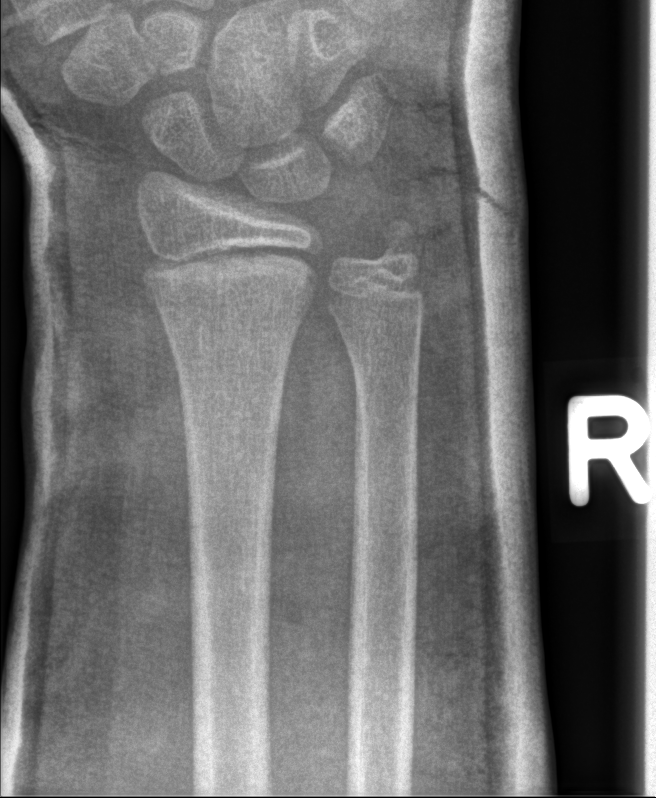
Right wrist plain film · frontal view · follow-up · cast present:
(pixel coordinates, top-left origin, xyxy)
Q: Fracture present?
A: Fx — [x1=134, y1=242, x2=321, y2=298] [x1=368, y1=214, x2=429, y2=281]
Q: What is the AO/OTA classification?
A: AO code 23r-E/2.1; 23u-E/7